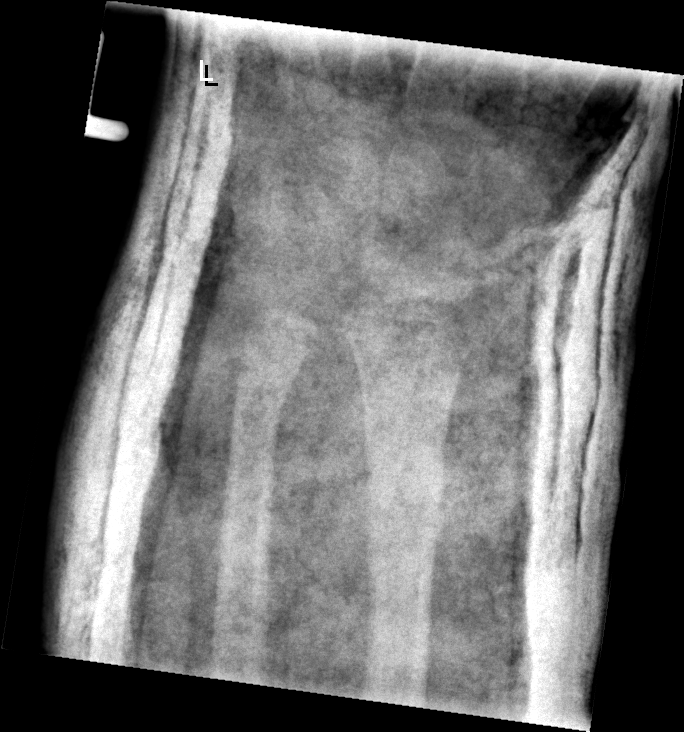 L wrist plain film · PA/AP view
Findings: Fracture classified AO/OTA 23r-M/3.1; 23u-M/2.1. Fracture present but not clearly seen in this view.